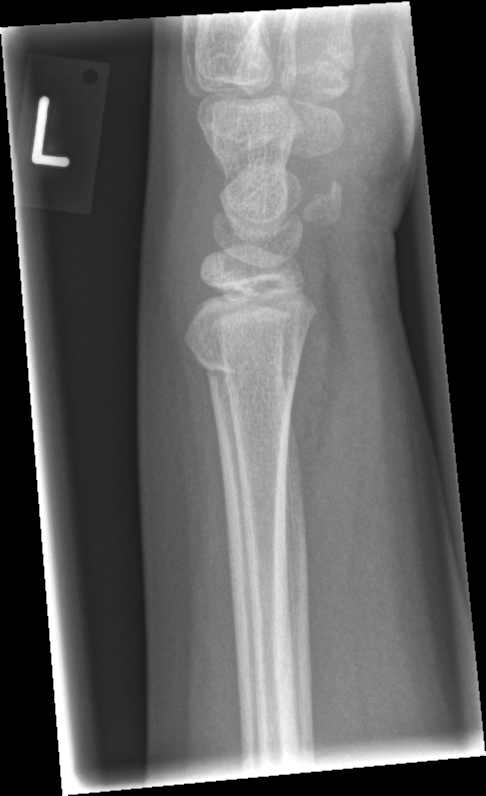

Left wrist X-ray, lateral —
{
  "_coords": "coordinates are [x1, y1, x2, y2] in image pixels",
  "fracture": "<181,318>-<306,399>"
}